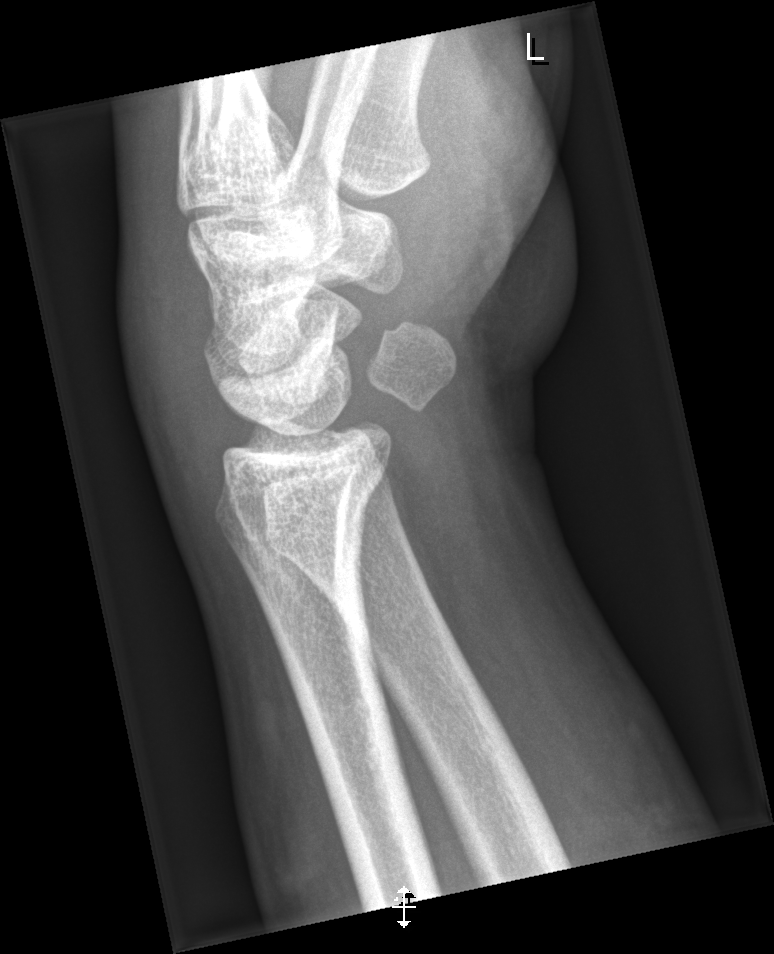 Left wrist plain radiograph of the wrist; lat; pediatric patient (boy, age 19); image 111.5 mm wide —
No Fx annotated.